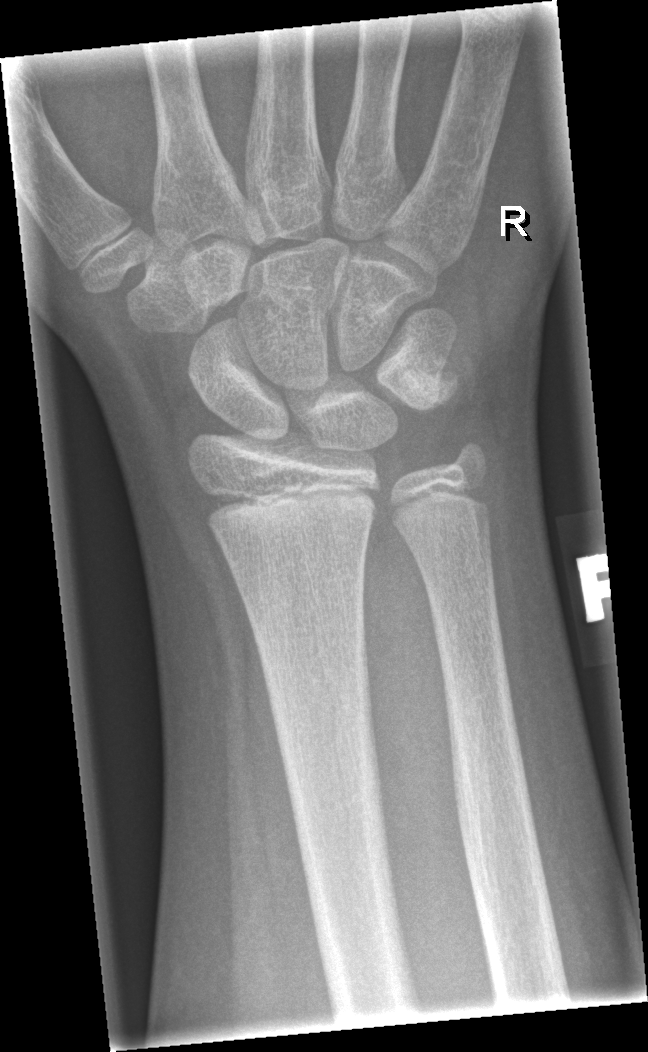

Frontal · right wrist XR · presentation radiograph · 648 x 1052 px:
Fx: none labeled